Posteroanterior view · Rt wrist plain film · pediatric patient (boy, age 16.1) 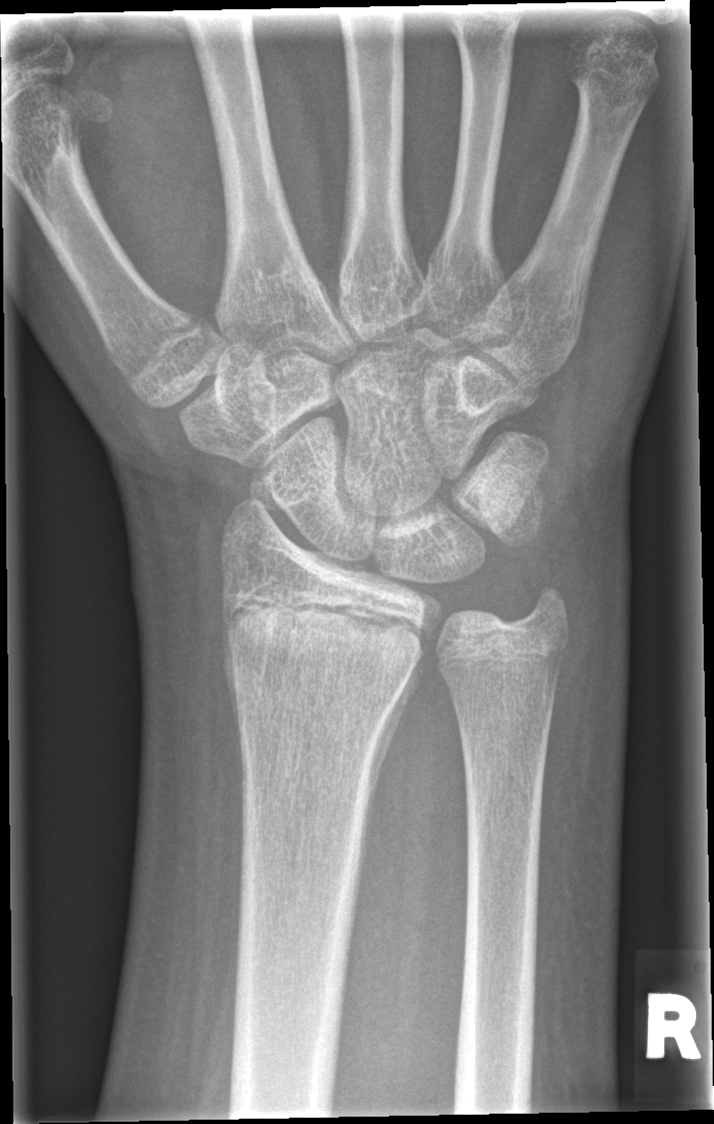

FINDINGS — (pixel coordinates, top-left origin, xyxy) One bone fracture at 208 585 437 691. AO code 23r-E/2.1; 23u-E/7.